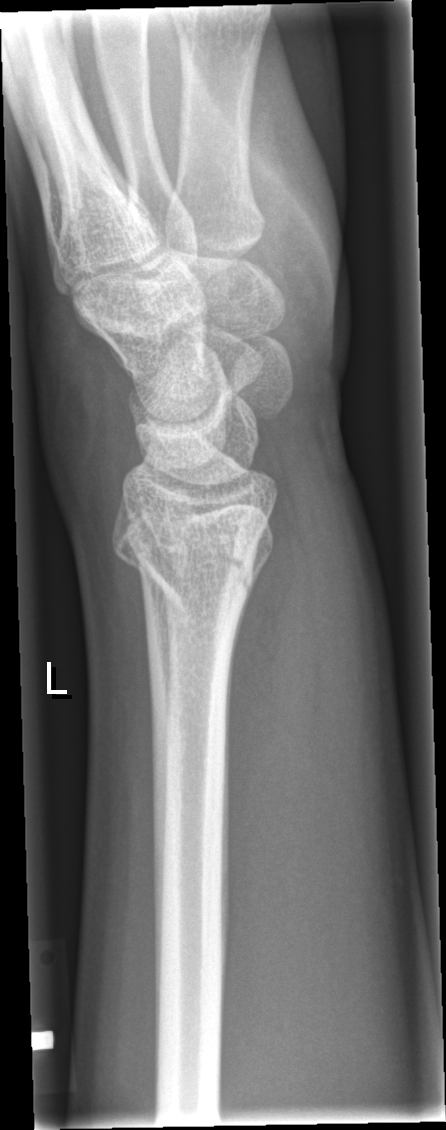
Lateral view | L pediatric wrist radiograph | age 17.2 y, girl | 446x1130
(bounding boxes in image-pixel xyxy)
positive pronator fat-pad sign: 1 @ 223,483,325,934
fracture: 105,511,262,617
AO code: 23r-M/3.1